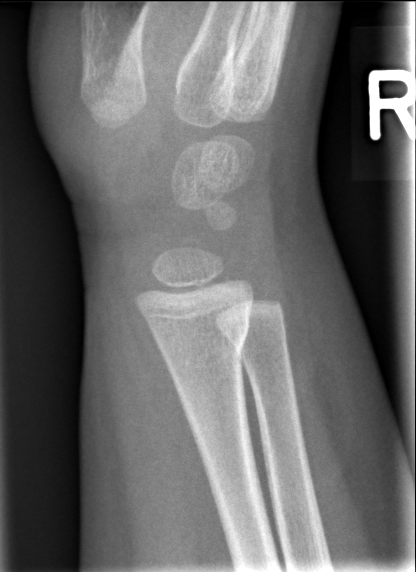 Oblique; right wrist radiograph; 2.8y F; Siemens:
  # boxes as x1,y1,x2,y2 (top-left / bottom-right, pixel units)
  fracture: [x1=147, y1=313, x2=251, y2=371]
  ao: 23r-M/2.1